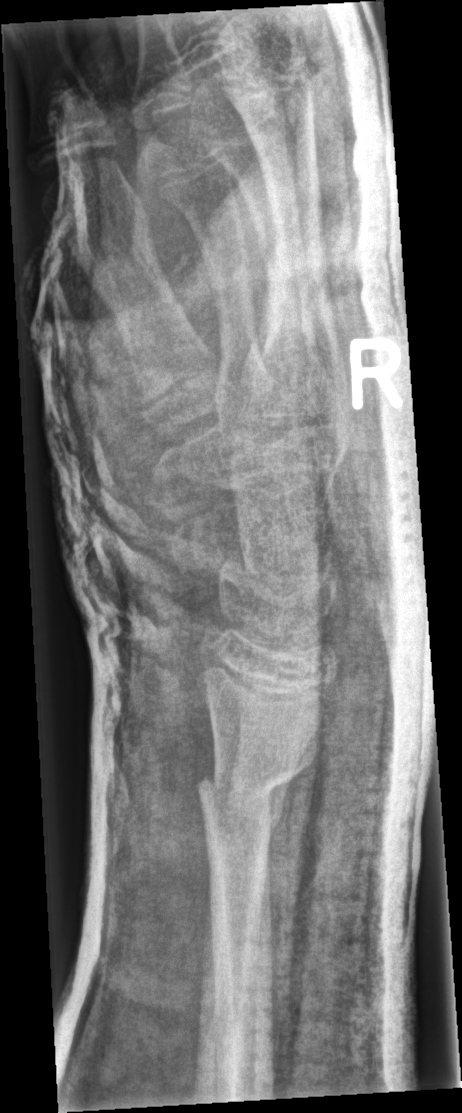

Lateral projection; right wrist XR; 10.6-year-old girl; cast present; Siemens:
Boxes as x1,y1,x2,y2 (top-left / bottom-right, pixel units). Fracture classified AO/OTA 23-M/3.1. Bone fracture identified at [x1=193, y1=749, x2=319, y2=850].